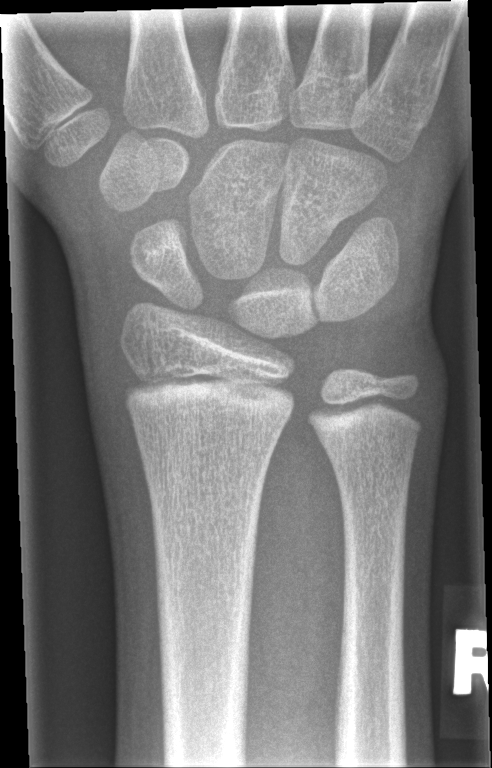 R wrist X-ray | PA/AP view | initial study:
No fracture annotation.